PA; left wrist XR; age 16.7 y, male; index exam; acquired on Siemens:
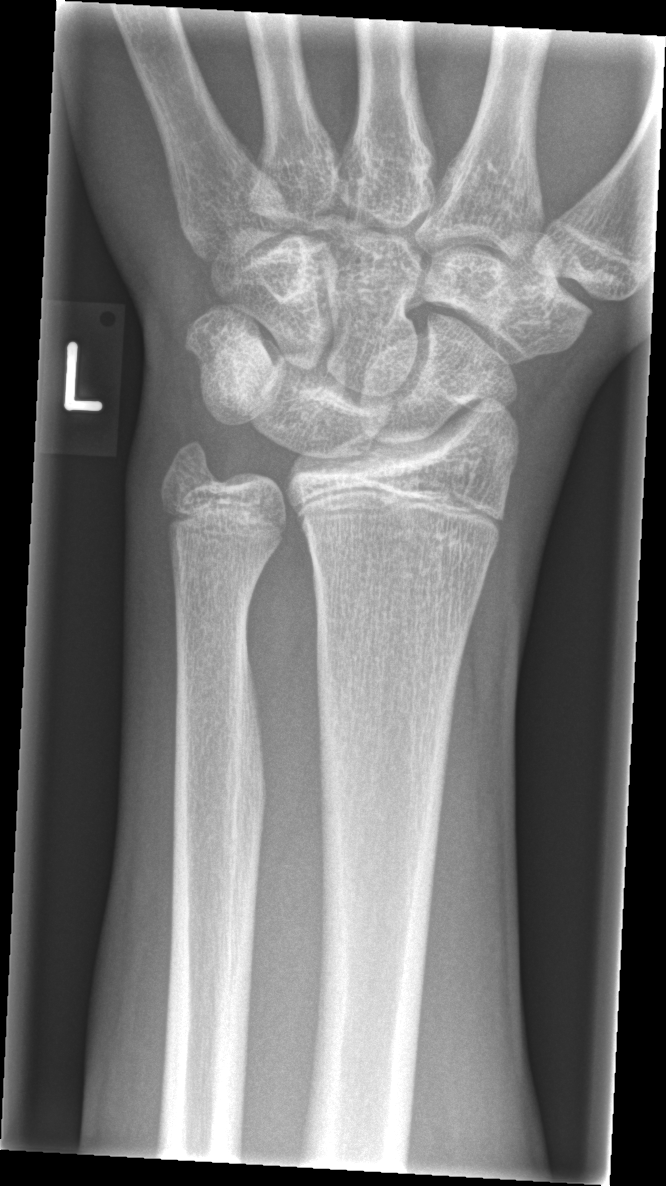 {"fracture": "none labeled"}